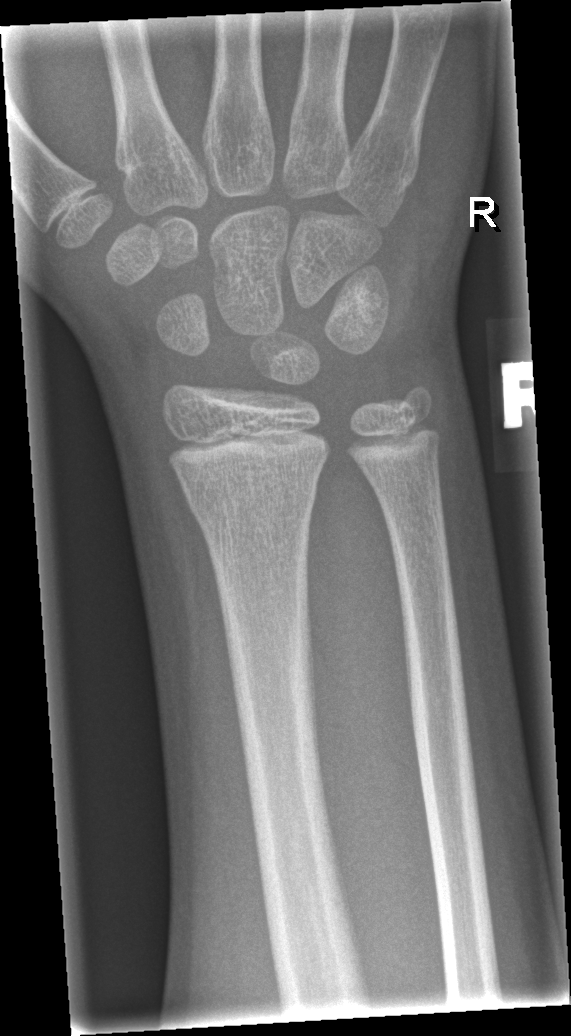
Right wrist X-ray, PA, Siemens, 571x1036:
Q: Is there a fracture?
A: One fracture at <182,468>-<320,537>